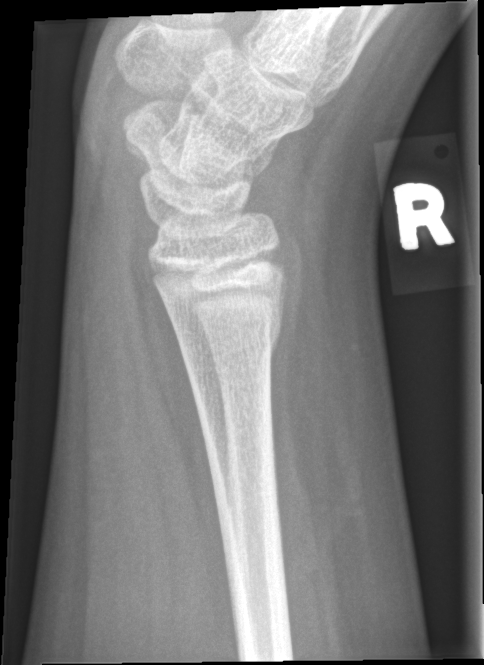 Lateral view | R wrist plain film | acquired on Siemens.
- Pixel coordinates, top-left origin, xyxy.
- Fracture classified AO/OTA 23r-M/2.1.
- Fracture: (169, 306, 288, 391).